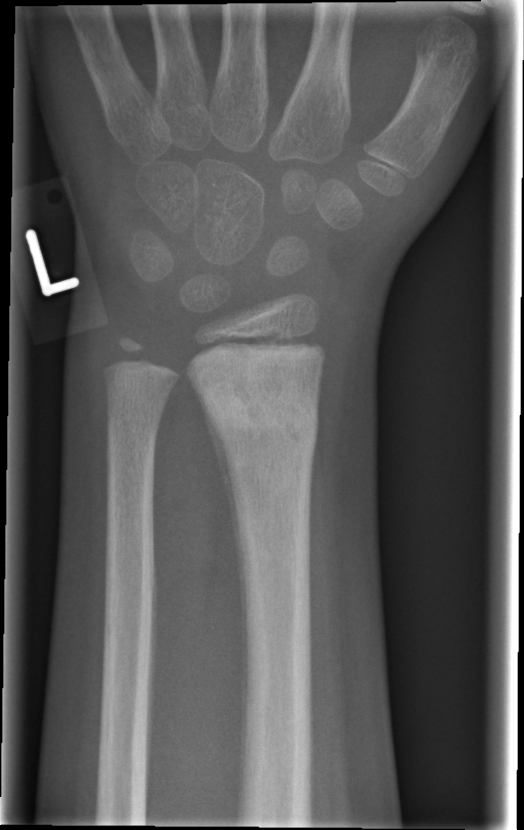 Posteroanterior view; left wrist plain radiograph of the wrist; 6.4y F; acquired on Siemens:
Fracture: 191 359 322 451. Periosteal thickening: 191 381 249 808. Osteopenic.